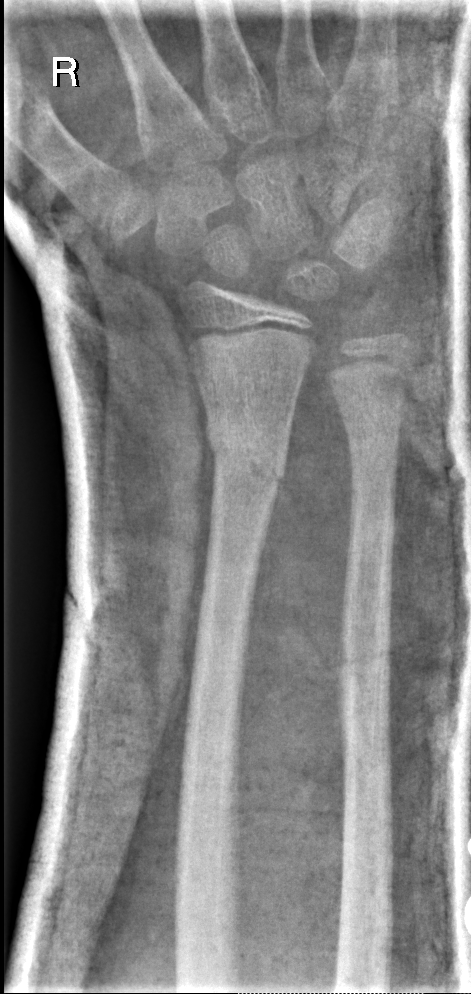
Right wrist X-ray | AP | 7.8-year-old female | follow-up:
Fracture classified AO/OTA 23r-M/3.1; 23u-M/2.1.
Fx — [x1=202, y1=413, x2=289, y2=496].